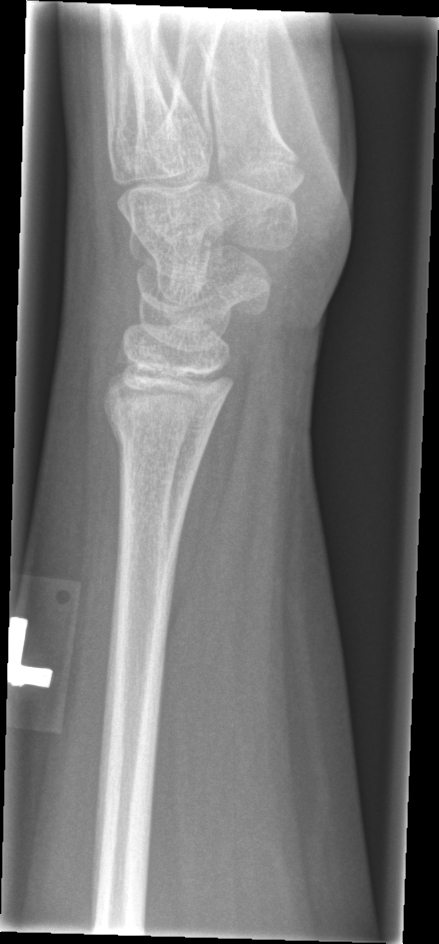 L wrist X-ray · lat view · pediatric patient (girl, age 10.1).
Boxes as x1,y1,x2,y2 (top-left / bottom-right, pixel units). Bone fracture identified at 106 409 211 474.